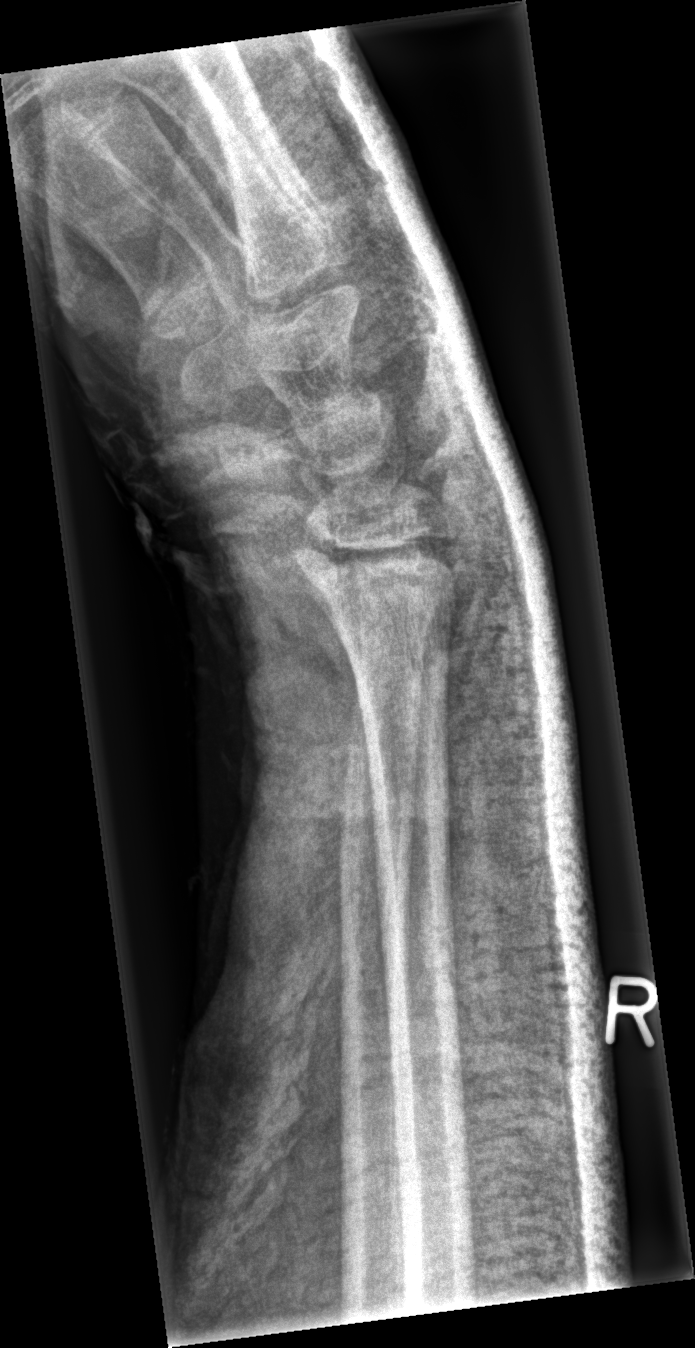 Right wrist X-ray, lat, male, 13.5 yo, subsequent exam, cast in situ —
  # coordinates are [x1, y1, x2, y2] in image pixels
  fracture: 1 @ <283,523>-<470,632>
  ao: 23r-E/2.1; 23u-E/1